L pediatric wrist radiograph · PA/AP:
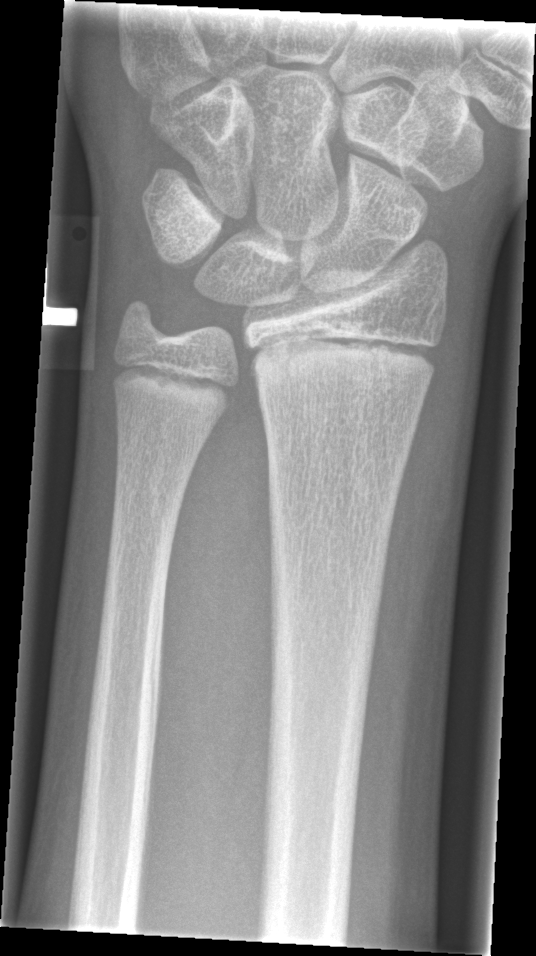 No fracture bounding box.